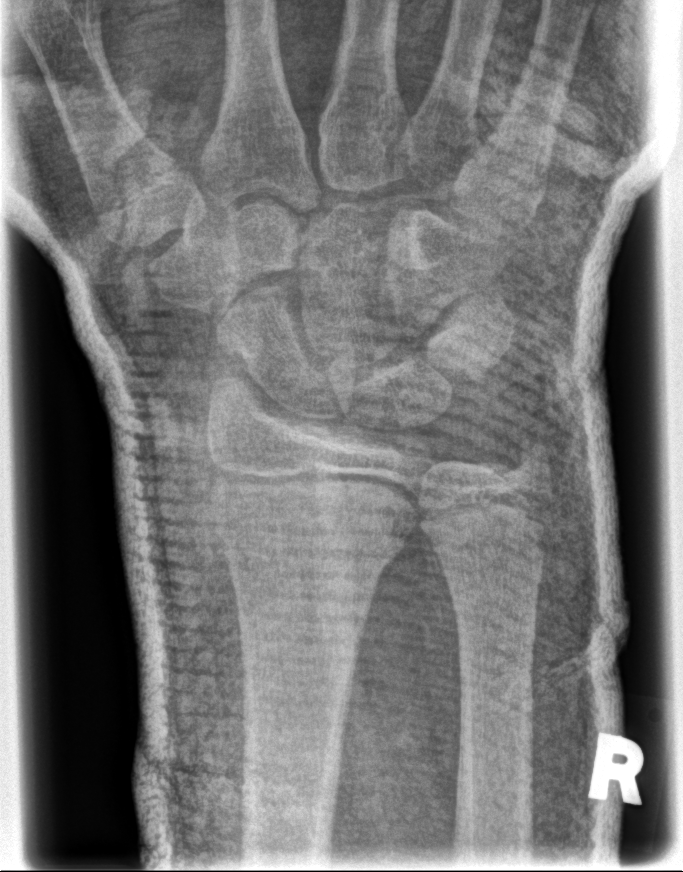 Rt wrist XR; frontal view; imaged through cast; 98.4 mm image width:
Bounding boxes in image-pixel xyxy.
Fx: 211,470,412,579
  505,427,559,480.
AO code 23r-E/2.1; 23u-E/7.